Right pediatric wrist radiograph, lateral. 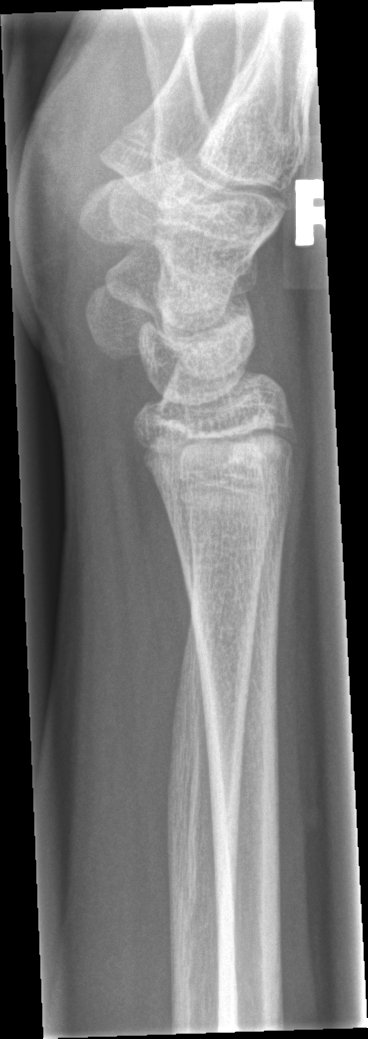
No fracture bounding box.